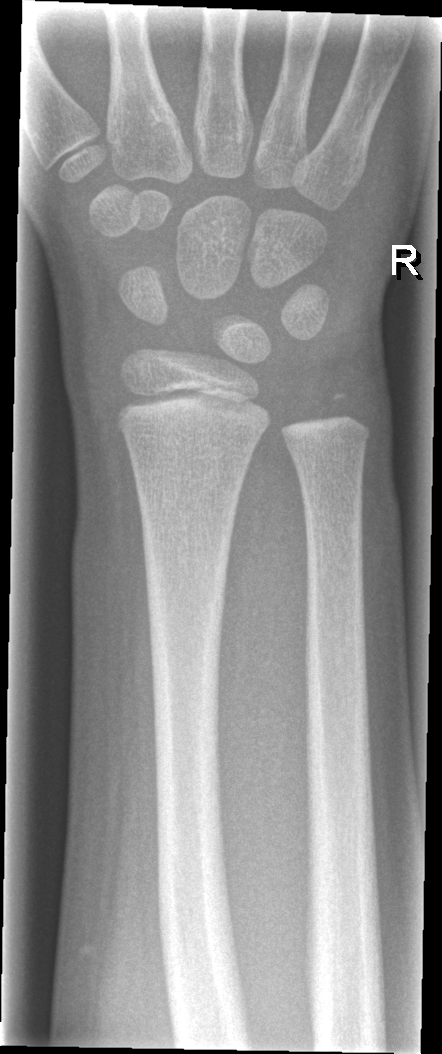 PA/AP projection | Rt wrist plain film | boy, 7.1 yo
FINDINGS: No fracture labeled.